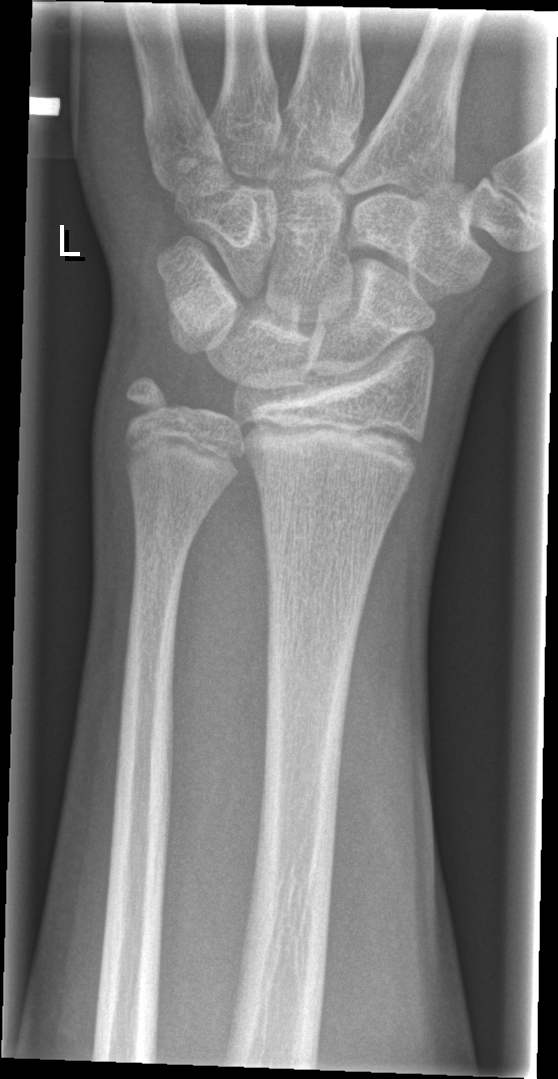

Left wrist radiograph · posteroanterior projection · equivocal findings
FINDINGS — Fx: [x1=118, y1=368, x2=178, y2=434].